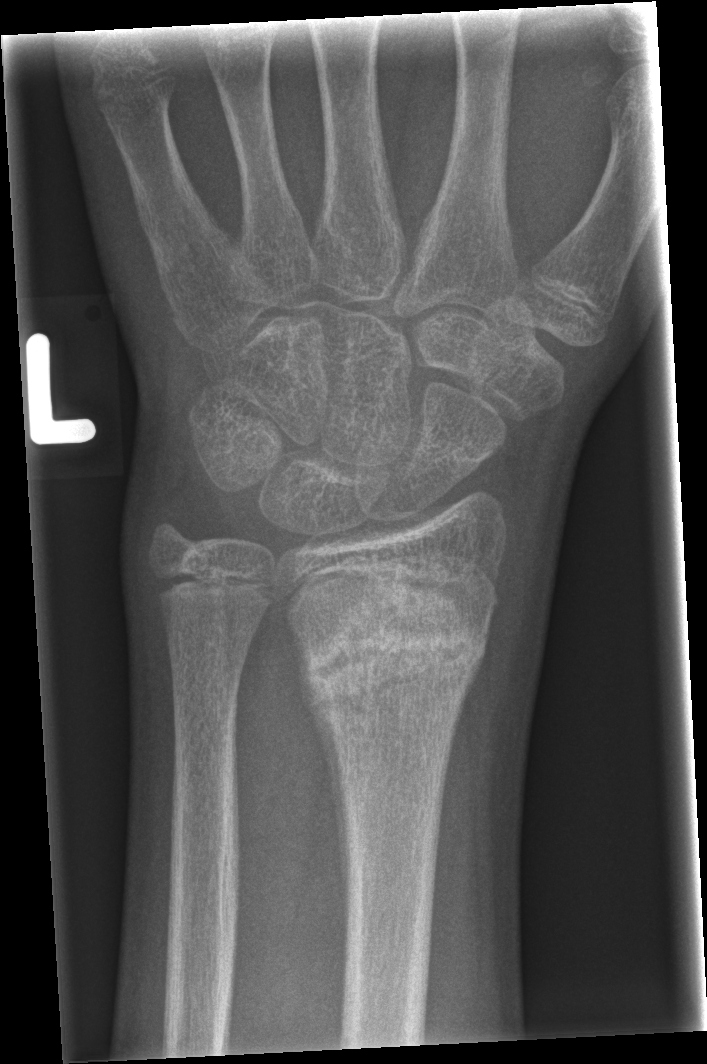

PA/AP projection; left wrist plain radiograph of the wrist; boy, 12.4 yo —
{"fracture": "(left=291, top=584, right=495, bottom=713)", "ao": "23r-M/3.1", "osteopenia": "present", "periostealreaction": "(left=291, top=623, right=350, bottom=947)"}